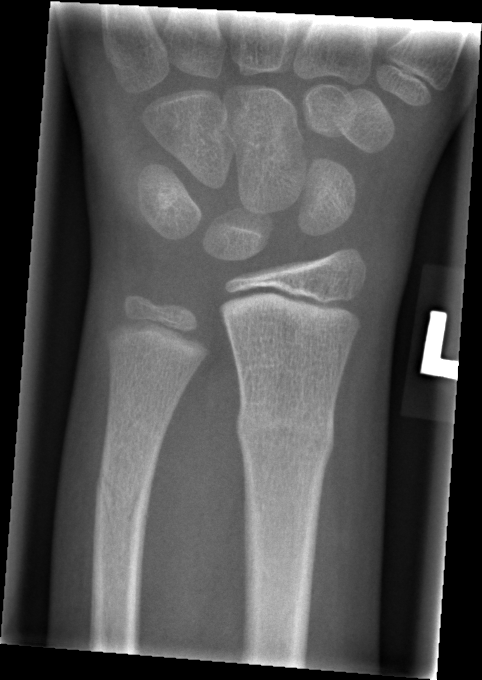

L wrist XR · PA/AP projection —
• Two bone fractures at [235, 402, 337, 466] [92, 470, 151, 530].
• AO/OTA classification: 23-M/2.1.